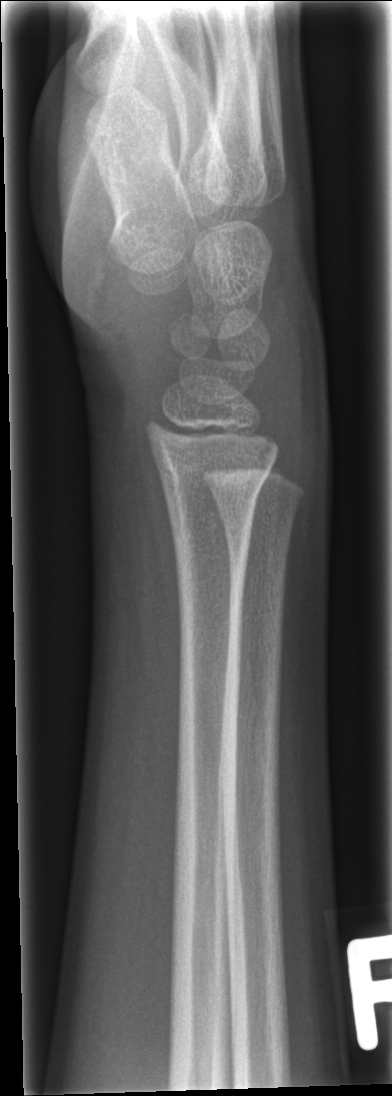
R plain radiograph of the wrist; lateral projection; initial study:
FINDINGS: Fracture — [x1=154, y1=442, x2=278, y2=521].